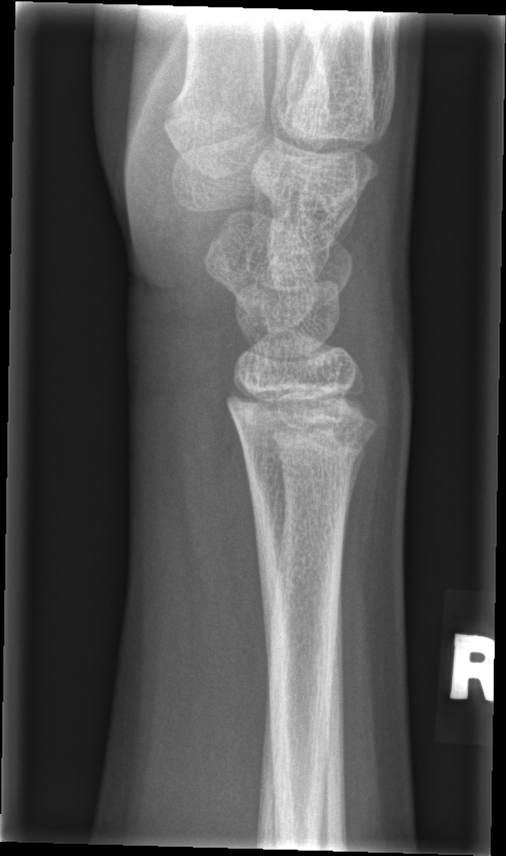 Lat projection · right wrist plain radiograph of the wrist · index exam · image 72.9 mm wide —
  ao: 23r-M/2.1
  fracture: 1 @ 240,412,383,497